Right wrist pediatric wrist radiograph | lat | in cast —

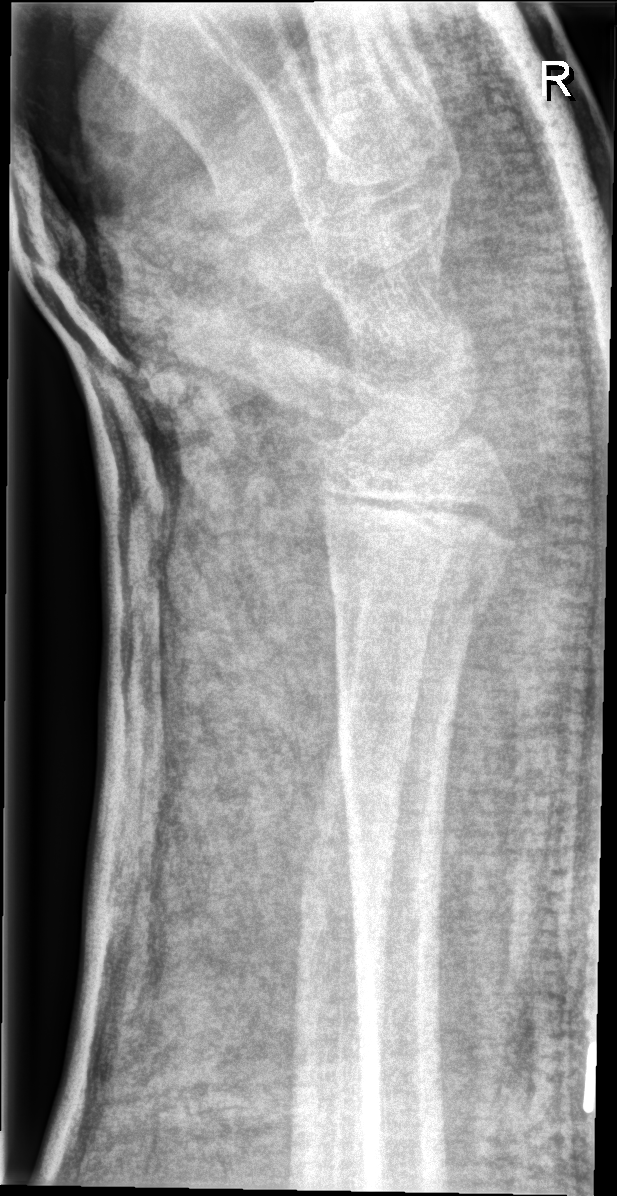
Q: Any fracture seen?
A: Fx: [x1=323, y1=535, x2=502, y2=643]
Q: AO code?
A: AO code 23r-M/2.1